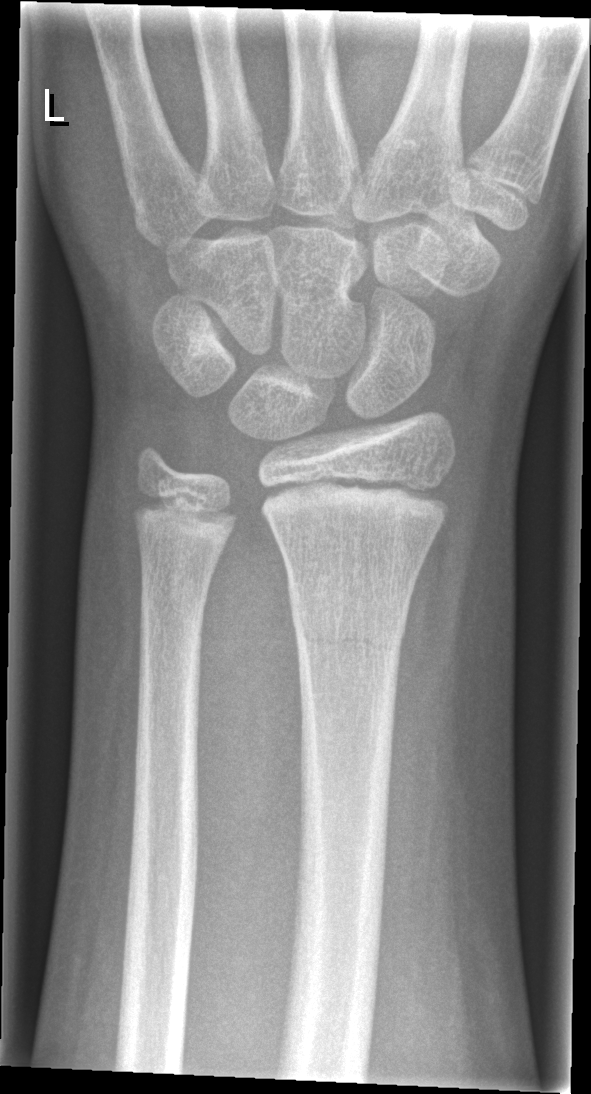
AP projection | left wrist pediatric wrist radiograph | 591 by 1094 pixels
Fx: <290,590>-<408,656>.